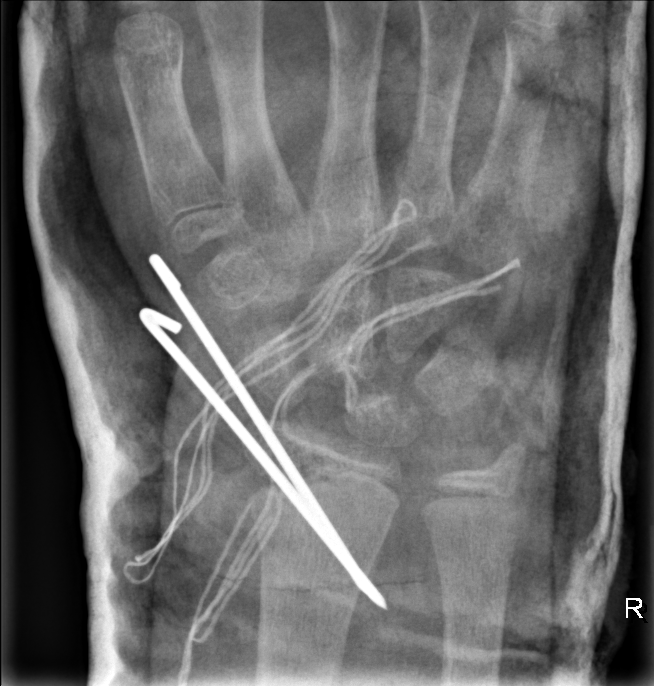

R wrist radiograph, PA/AP view, female, 8.7 yo, in cast, detector: Siemens, image 94.2 mm wide:
(pixel coordinates, top-left origin, xyxy)
metal: 2 @ 124 189 526 680
  131 251 392 616
AO classification: 23r-E/2.1
fracture: present but not clearly seen in this view